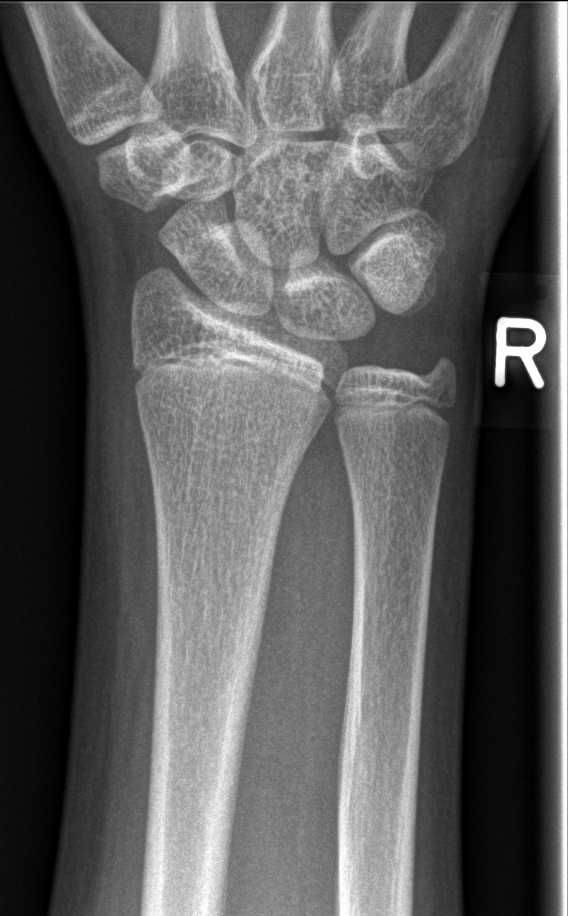

R wrist XR, frontal view, index exam, equivocal findings —
Q: Locate any fractures.
A: Fracture present, but no bounding box because it is not clearly seen in this view